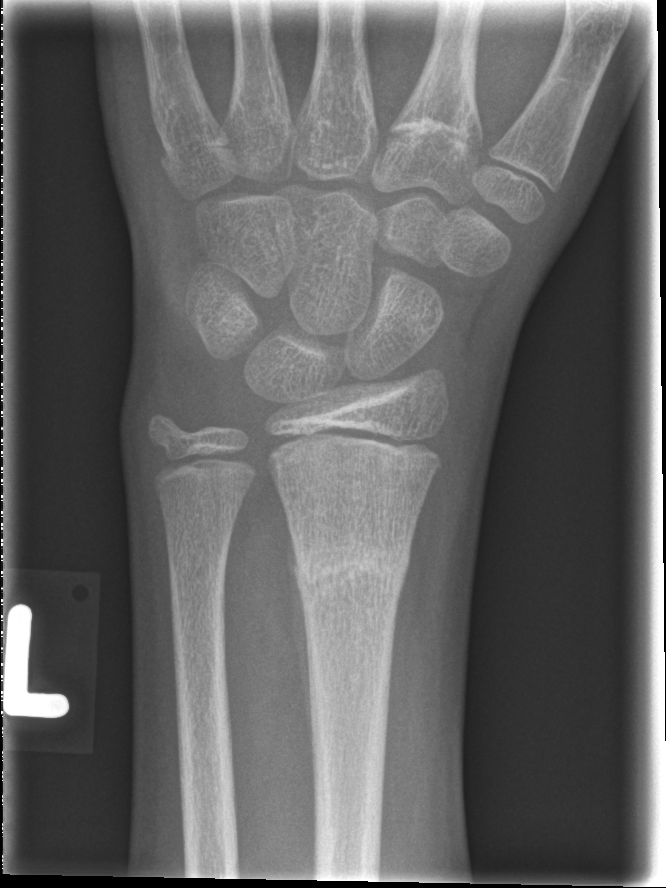

Posteroanterior | left wrist plain film | 666x888 —
(pixel coordinates, top-left origin, xyxy)
bone fracture = 1 @ <278,528>-<425,615>
periosteal reaction = 1 @ <287,531>-<317,791>
osteopenia = present